Lat · right wrist radiograph — 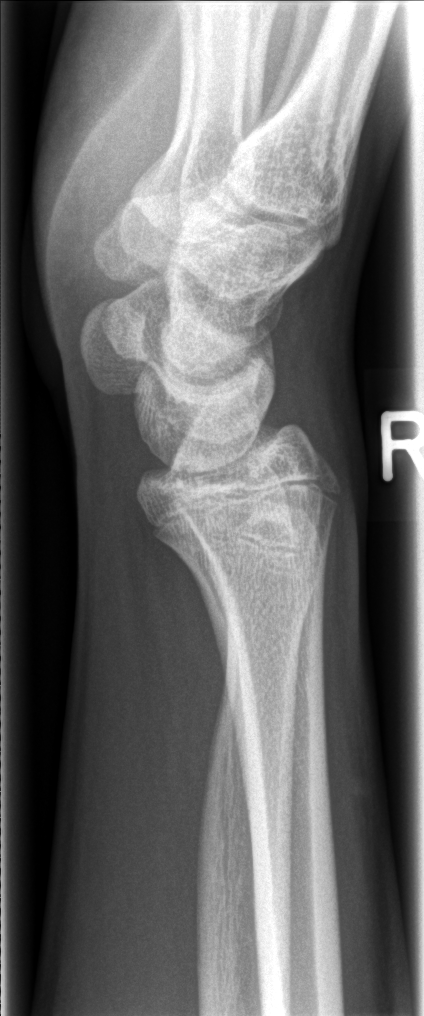
Fracture: none labeled.